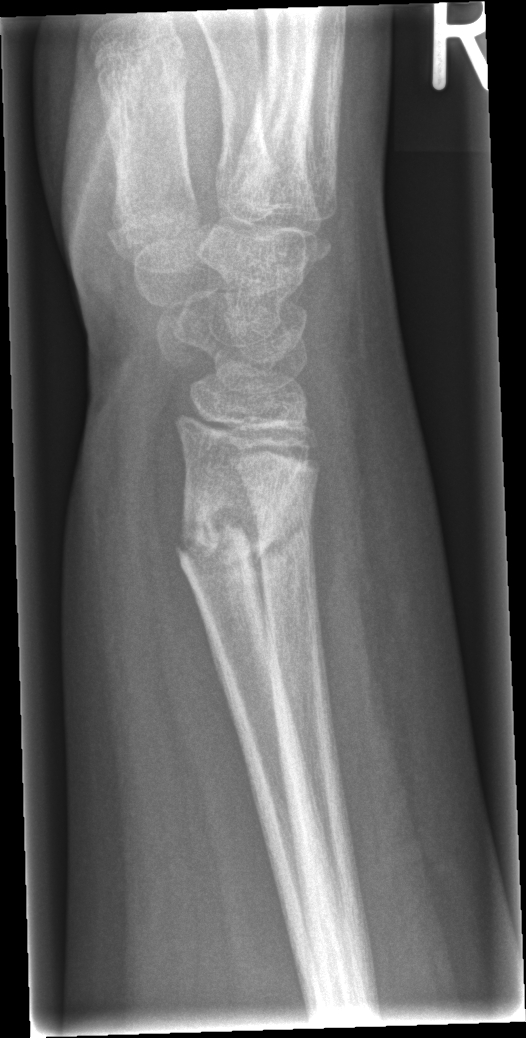 Right wrist plain film · lateral · 526 by 1038 pixels.
Q: Locate any fractures.
A: Fx: bbox(172, 489, 306, 589)
Q: What is the AO/OTA classification?
A: Fracture classified AO/OTA 23r-M/3.1; 23u-M/2.1
Q: Is there osteopenia?
A: Decreased bone density (osteopenia)